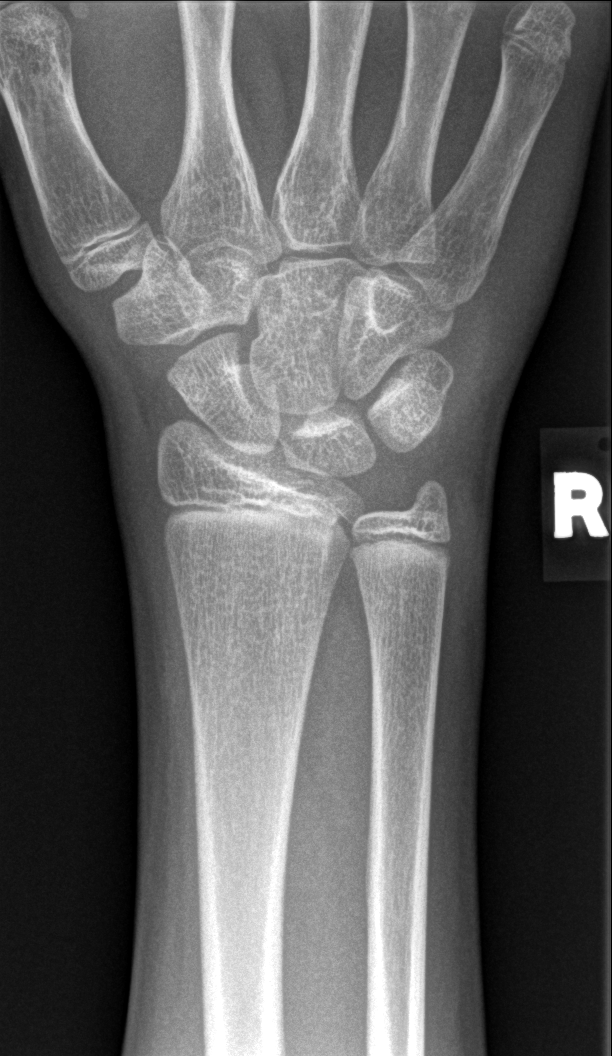
Right pediatric wrist radiograph; frontal projection; detector: Siemens; image 88.1 mm wide
fracture = none labeled